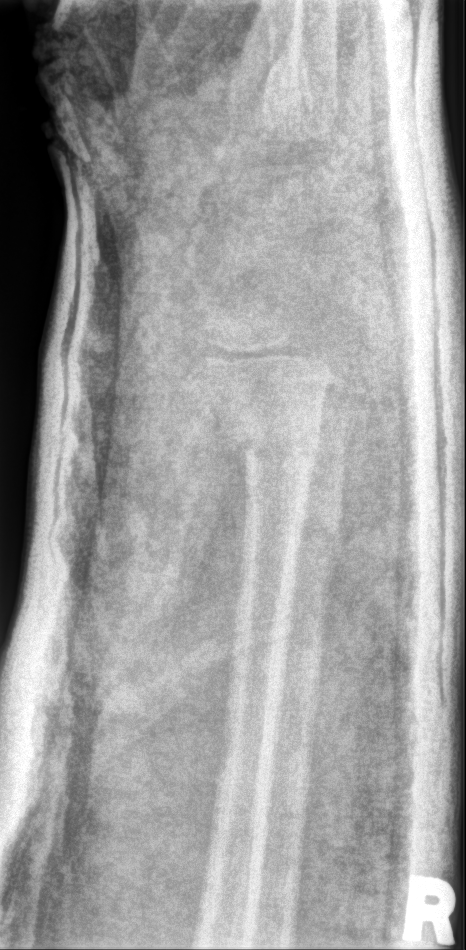
Rt pediatric wrist radiograph · lat projection · 7.1y M · in cast · 466 x 950 px:
Fx: <231,421>-<325,492>, <288,510>-<351,562>